Left wrist plain radiograph of the wrist, lat, 7.6y M, 557 x 984 px —

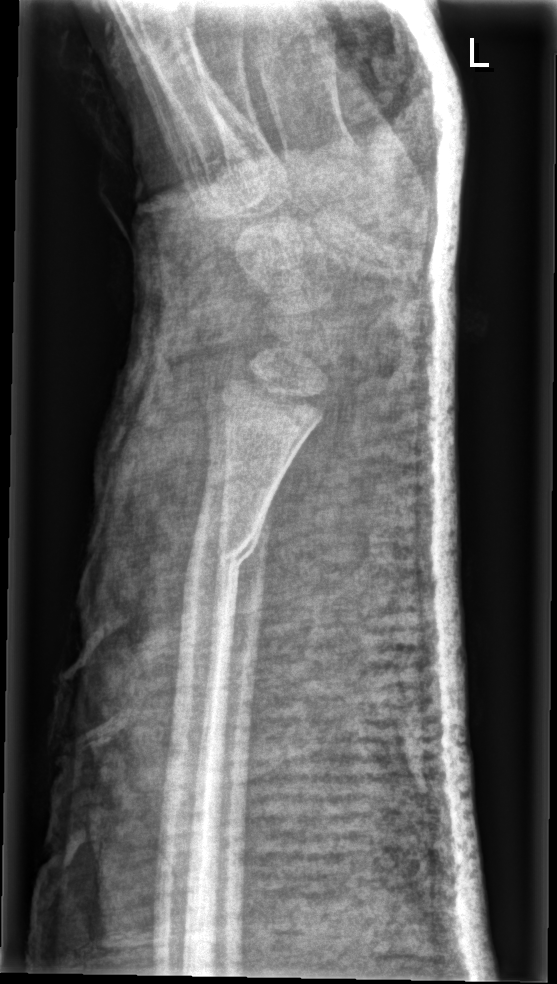

  fracture: 1 @ (left=183, top=518, right=265, bottom=605)
  ao: 23-M/2.1